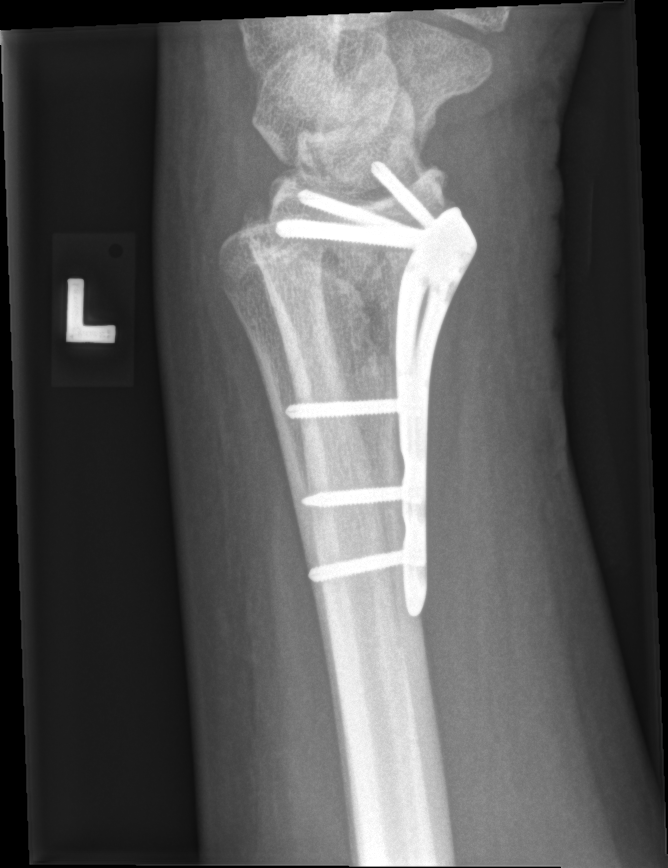
Left wrist XR | lateral | male, 16 yo | detector: Siemens.
(bounding boxes in image-pixel xyxy)
Q: Fracture present?
A: Fracture: 233 199 418 369
Q: Locate any hardware.
A: Metallic hardware — 273 160 479 617